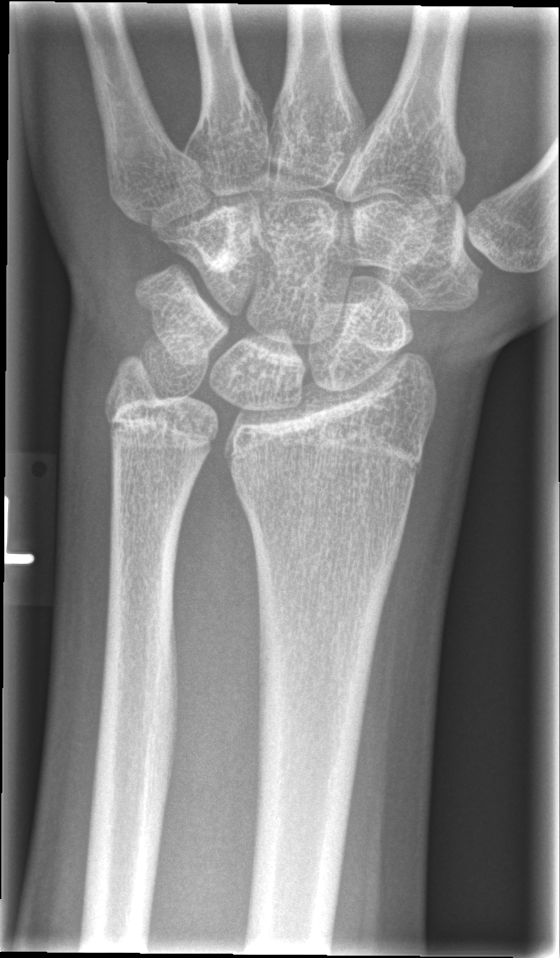
Left wrist plain film | PA/AP view | initial study —
No fracture bounding box.